Lateral view, Rt plain radiograph of the wrist, acquired on Siemens: 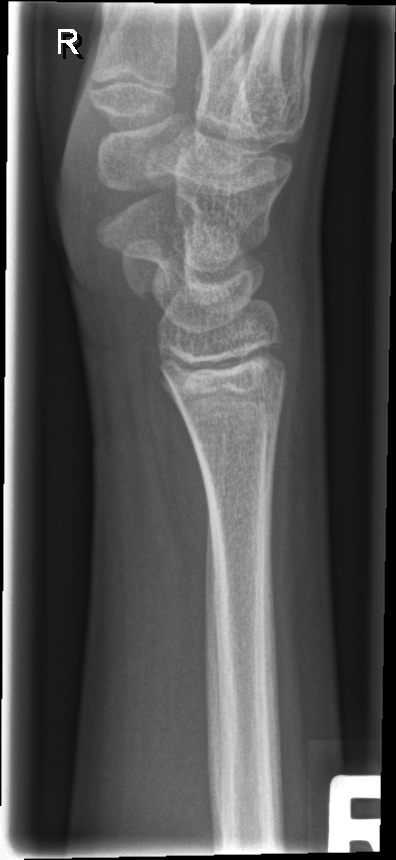
bone fracture = none labeled